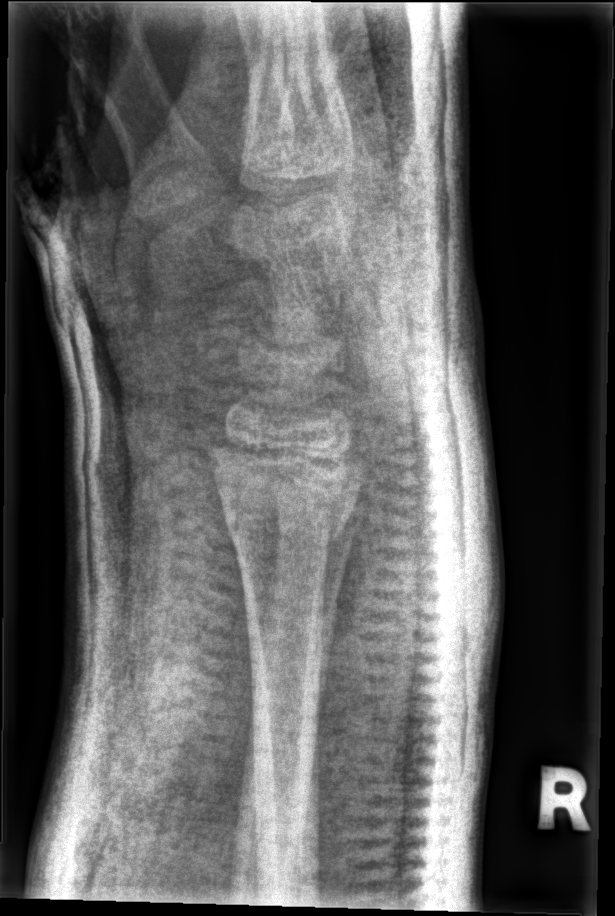
Lat view · right wrist radiograph:
Findings: (bounding boxes in image-pixel xyxy) Bone fracture: [214, 465, 362, 549].